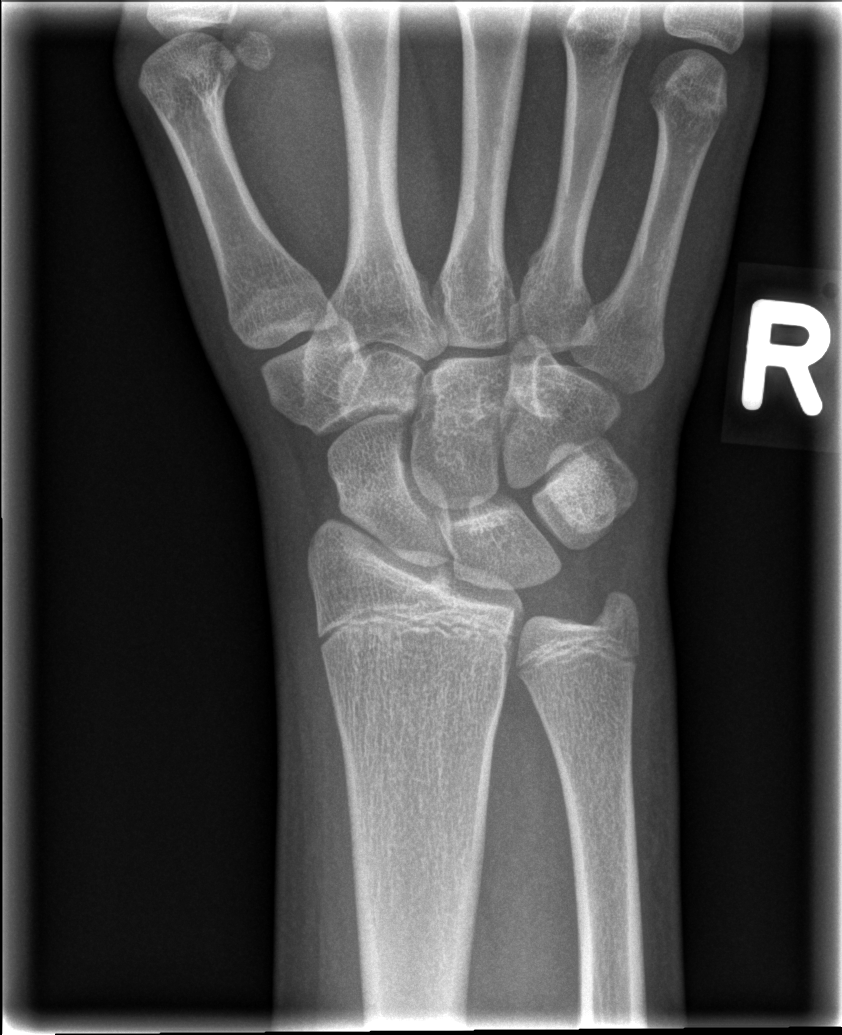
PA projection, right wrist XR, index exam, image size 842x1035.
- No Fx annotated.